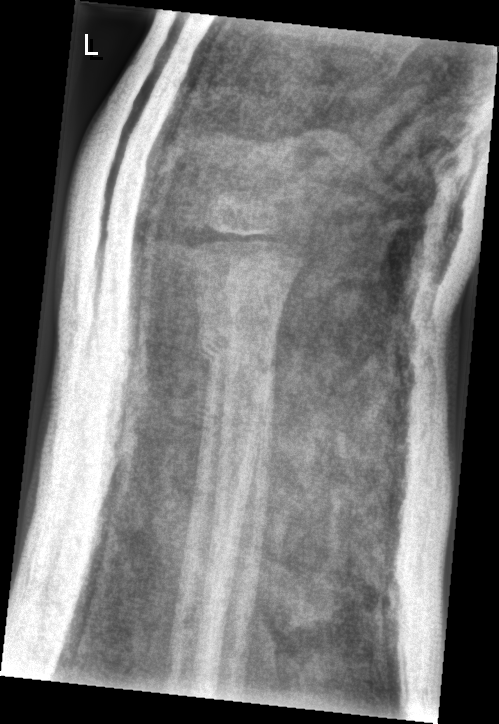 Lateral | L pediatric wrist radiograph | imaged through cast:
Fx: 1 @ bbox(192, 316, 281, 377)